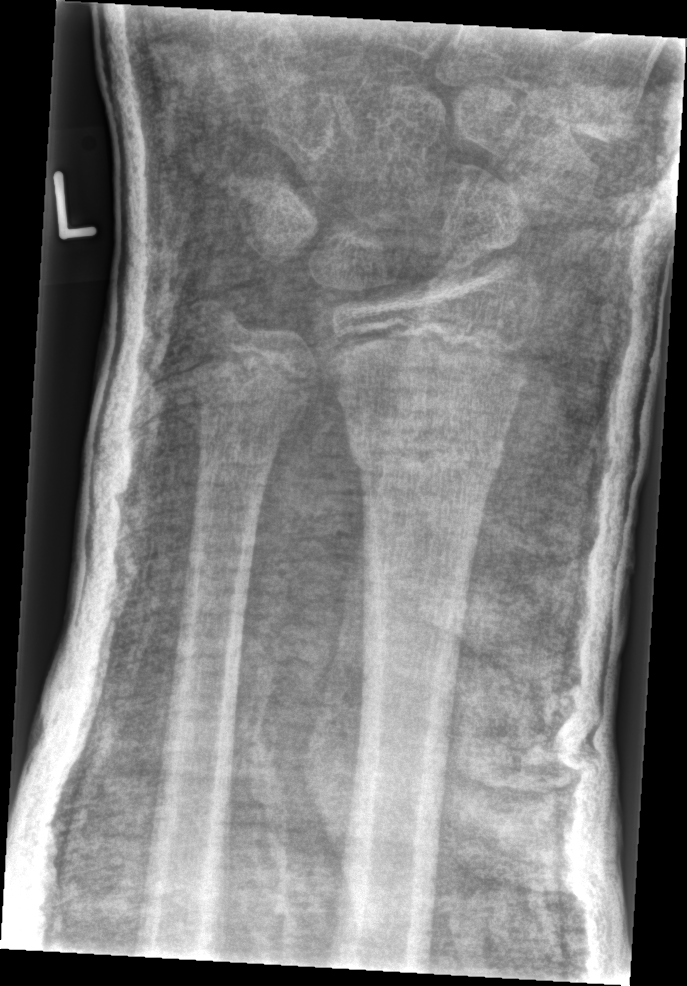
Left wrist pediatric wrist radiograph | frontal view | follow-up study | detector: Siemens —
(pixel coordinates, top-left origin, xyxy)
Bone fracture = 2 @ bbox(345, 422, 510, 487), bbox(180, 284, 256, 346)
AO/OTA = 23r-M/3.1; 23u-E/7